Lateral view · Rt wrist XR · follow-up
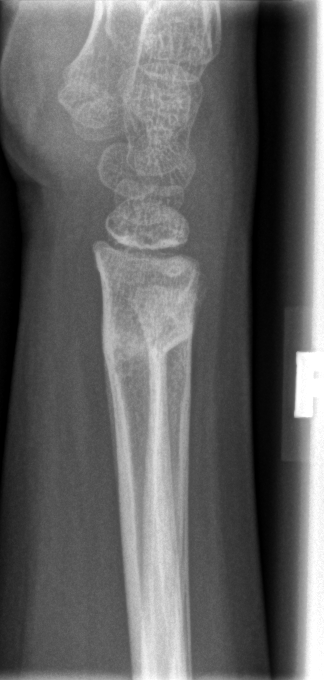
  # pixel coordinates, top-left origin, xyxy
  periostealreaction: 1 @ 103 349 119 512
  fracture: 97 300 198 376
  osteopenia: present